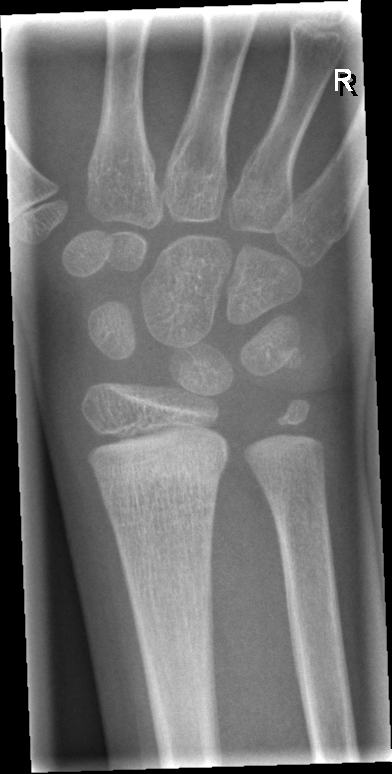 Frontal view · Rt wrist radiograph · follow-up study:
(boxes as x1,y1,x2,y2 (top-left / bottom-right, pixel units))
AO code = 23r-M/2.1
fracture = 1 @ (93, 439, 230, 508)